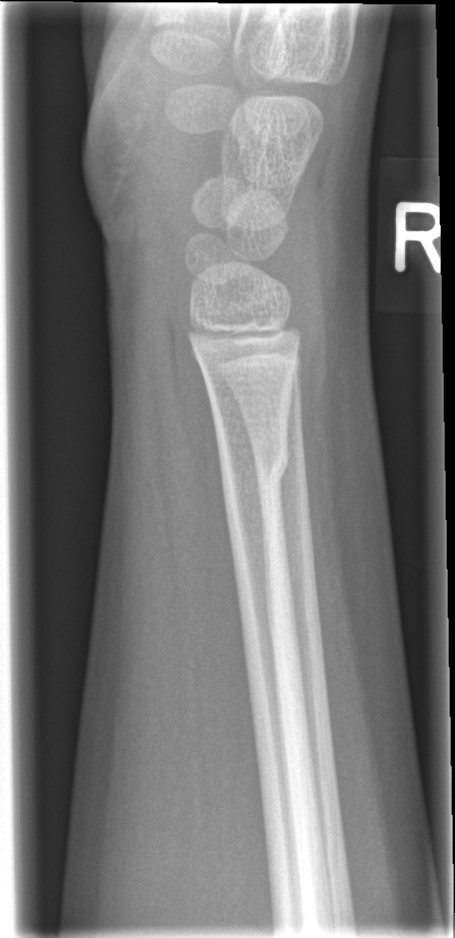 Lateral; right wrist plain film; presentation radiograph:
FINDINGS — AO code 23r-M/2.1. Bone fracture identified at 213,437,292,494.